Posteroanterior view | left wrist XR | 17.3y M | index exam | image width 96.2 mm | image size 668x1347 — 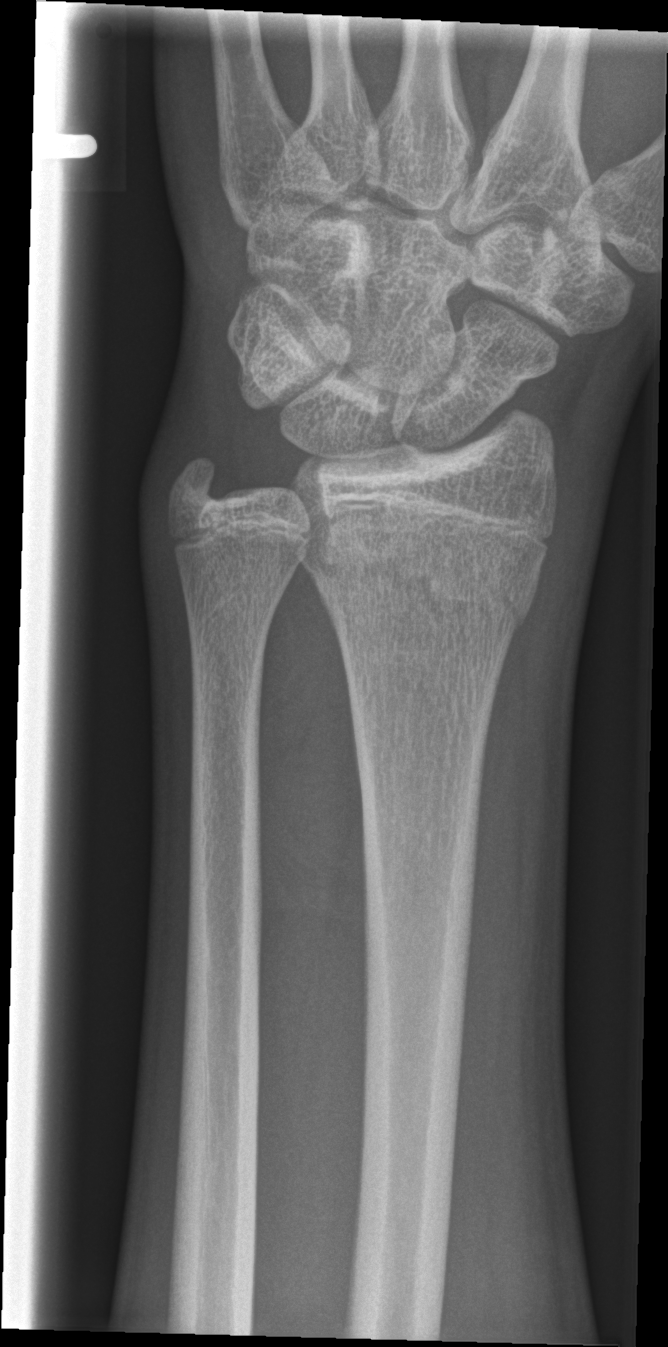 FINDINGS: (bounding boxes in image-pixel xyxy) AO code 23r-M/3.1. Bone fracture: <300,515>-<545,641>.